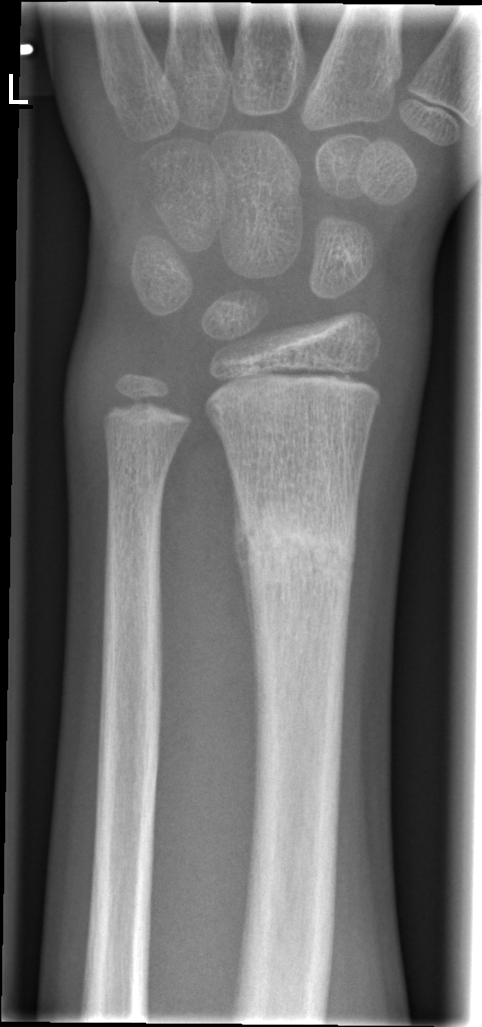 Left wrist XR; frontal; follow-up; detector: Siemens.
AO/OTA classification: 23r-M/3.1; 23u-M/2.1. Fracture: <231,474>-<364,614>; <101,462>-<173,539>. Osteopenia. Periosteal thickening — <228,472>-<260,718>.